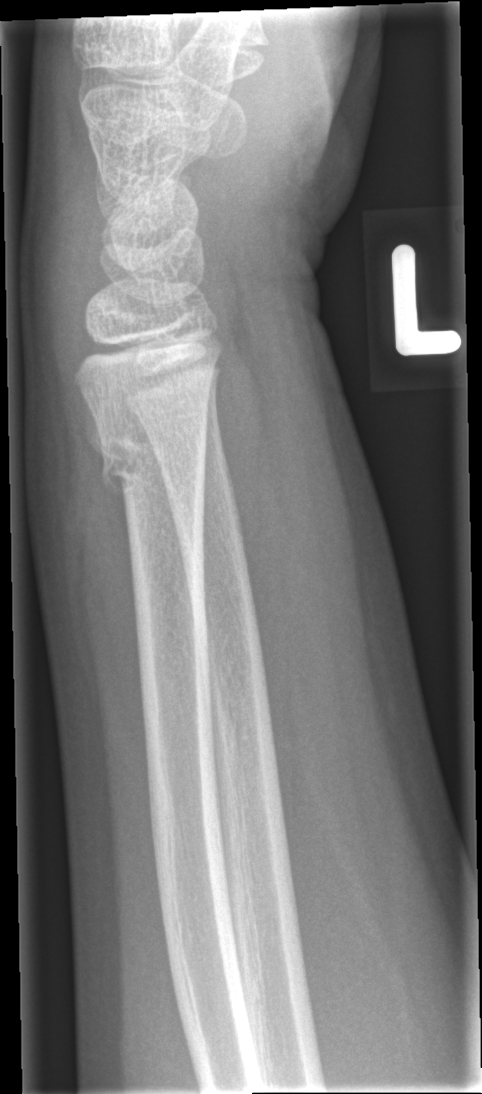 Left pediatric wrist radiograph; lat projection; boy, 9.1 yo; presentation radiograph; 482 x 1094 px —
soft tissue abnormality: bbox(19, 142, 90, 466)
AO code: 23r-M/2.1; 23u-E/7
Fx: 1 @ bbox(95, 427, 209, 507)